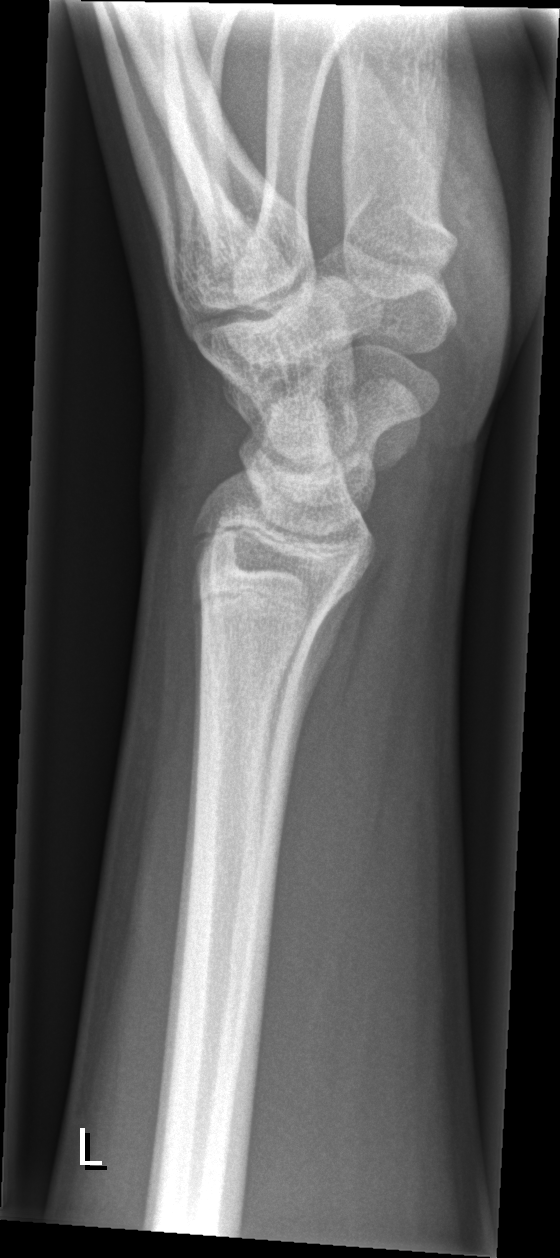
Lat, Lt wrist radiograph, 15.2-year-old male, 560 x 1258 px.
Bone fracture: none labeled